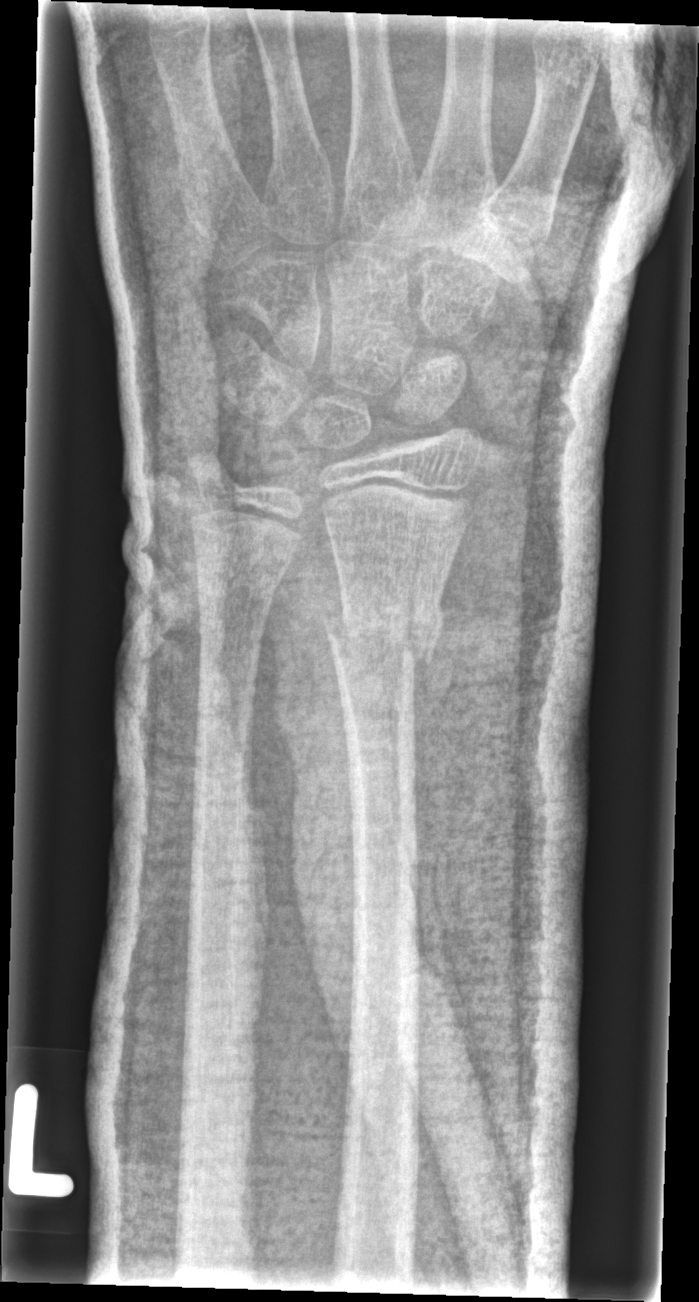

Left wrist plain film | posteroanterior | age 12.8 y, boy | follow-up study | in cast | acquired on Siemens | 100.7 mm image width.
• Coordinates are [x1, y1, x2, y2] in image pixels.
• Fx: 320,596,447,670.